Frontal projection, Lt wrist plain film, 11.7-year-old female 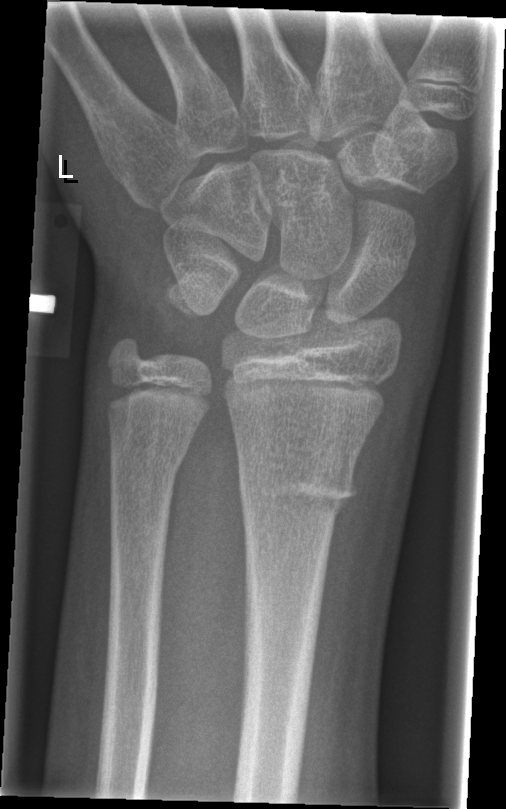
Fracture identified at <236,456>-<361,524> <105,434>-<190,483>.